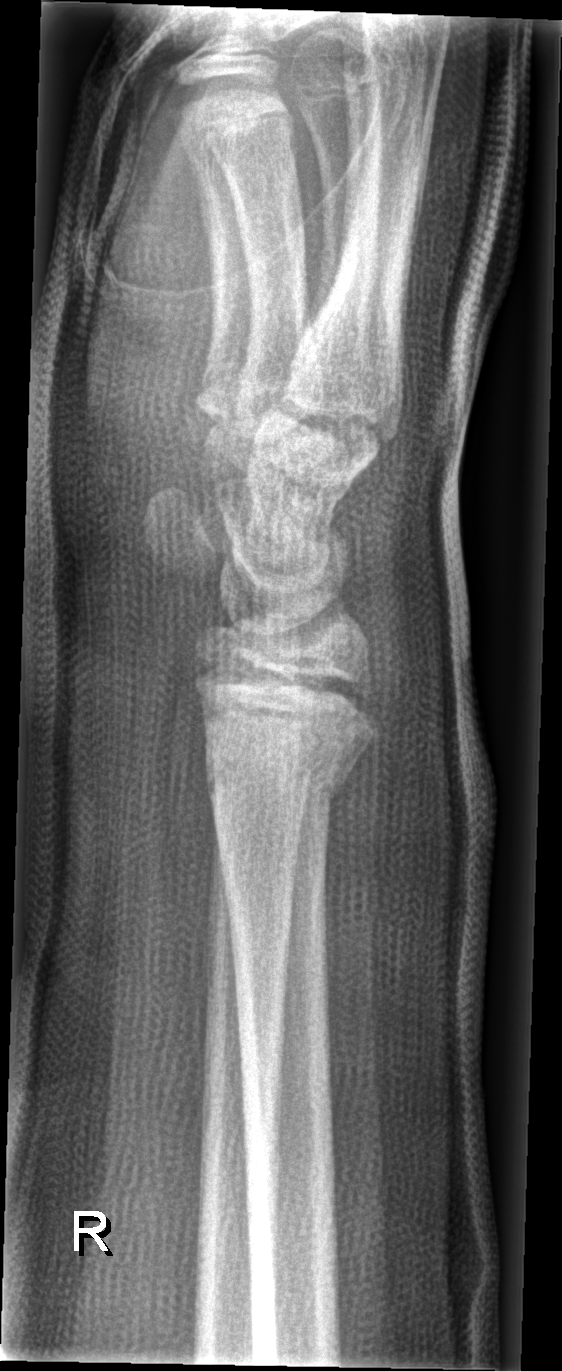

R wrist radiograph · lat · Siemens:
Fx: 200,744,365,816.